Posteroanterior projection, L wrist radiograph, age 7.9 y, boy, follow-up study, imaged through cast
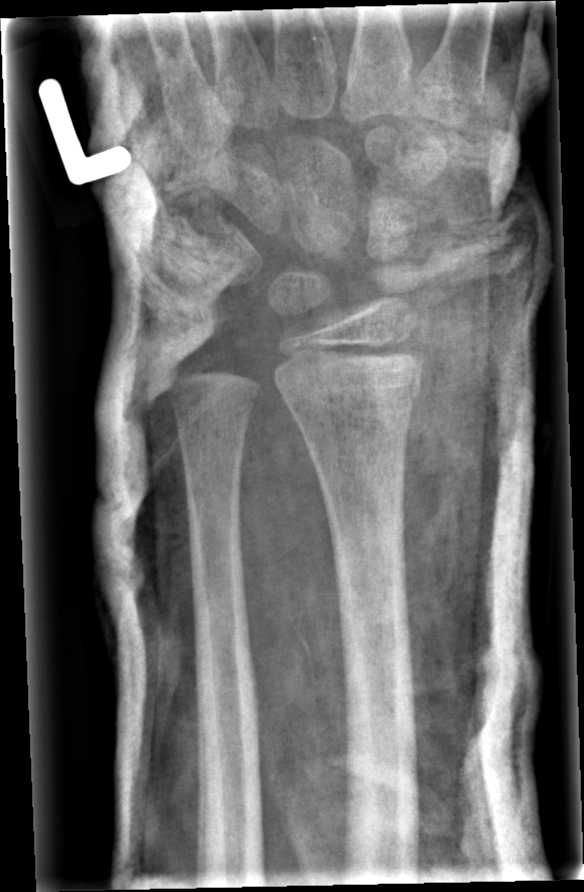 Bounding boxes in image-pixel xyxy. Fx — [x1=280, y1=356, x2=428, y2=431].